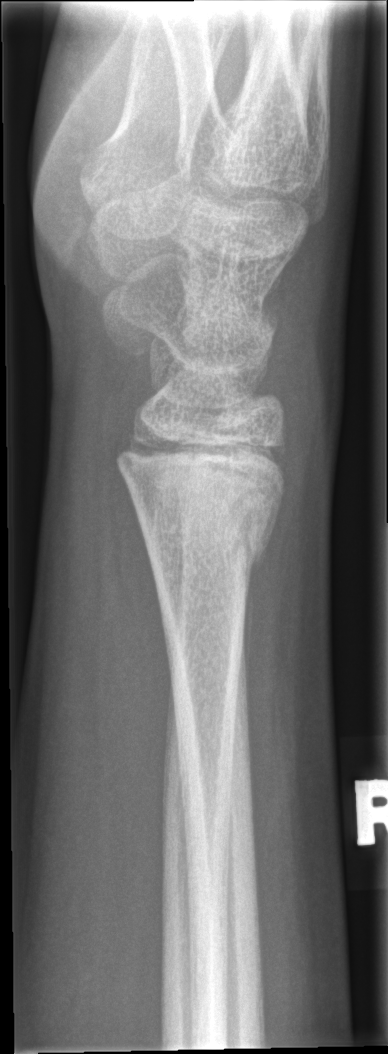 Lat projection; right wrist XR; 12.3-year-old boy.
Pixel coordinates, top-left origin, xyxy. Fracture: [108, 426, 292, 575]. AO/OTA classification: 23r-E/2.1; 23u-E/7.